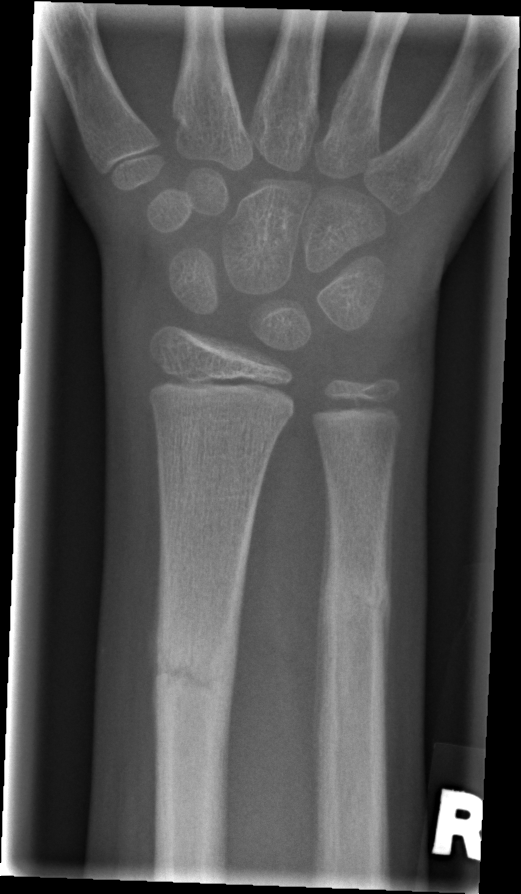 PA/AP view | Rt wrist XR | 6.8y F —
(bounding boxes in image-pixel xyxy)
Fx: [x1=150, y1=631, x2=236, y2=723]; [x1=320, y1=570, x2=391, y2=638]
periosteal reaction: 3 @ [x1=314, y1=476, x2=334, y2=742] [x1=382, y1=459, x2=395, y2=603] [x1=378, y1=600, x2=389, y2=727]